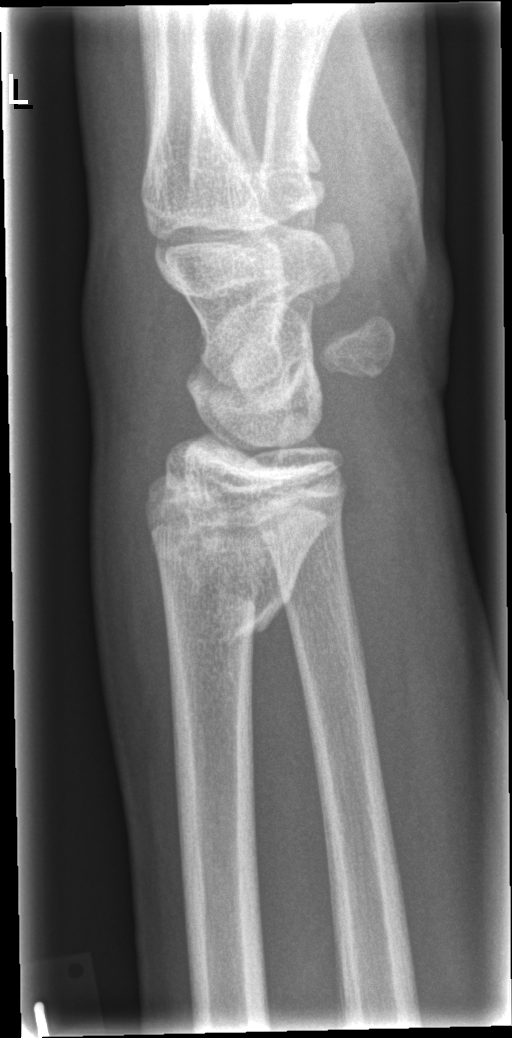 L wrist radiograph; lateral projection; image size 512x1038
FINDINGS: (boxes as x1,y1,x2,y2 (top-left / bottom-right, pixel units)) Fracture identified at [x1=137, y1=470, x2=334, y2=642]. AO code 23r-E/2.1; 23u-E/7.